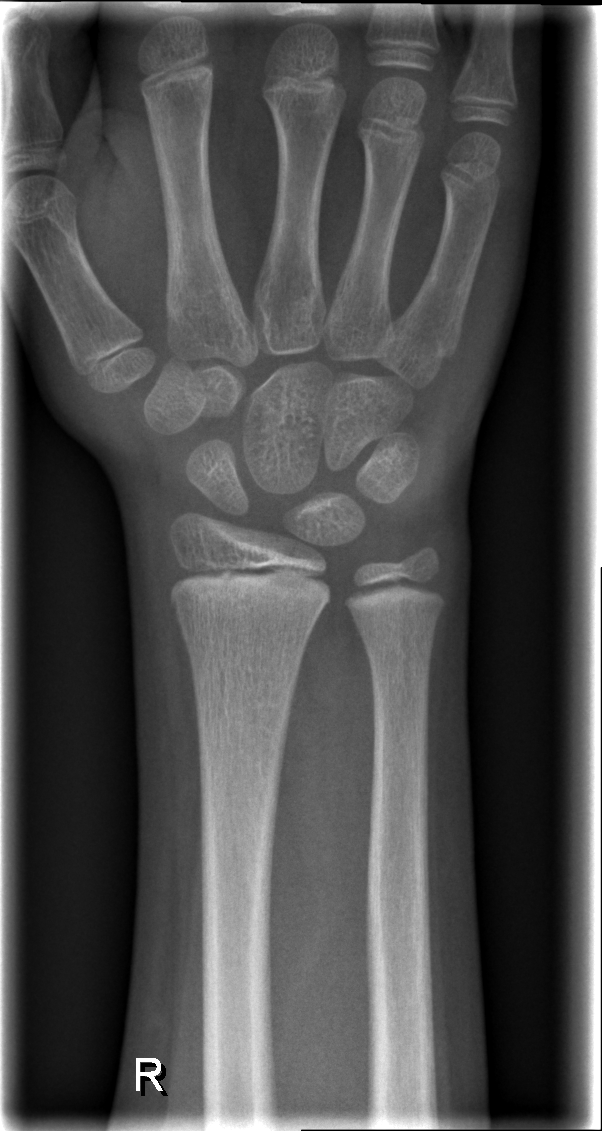 Rt pediatric wrist radiograph, PA/AP projection, presentation radiograph.
Findings: Fracture present, though not clearly seen in this view.